Lt pediatric wrist radiograph · posteroanterior view · age 6.1 y, female · initial study 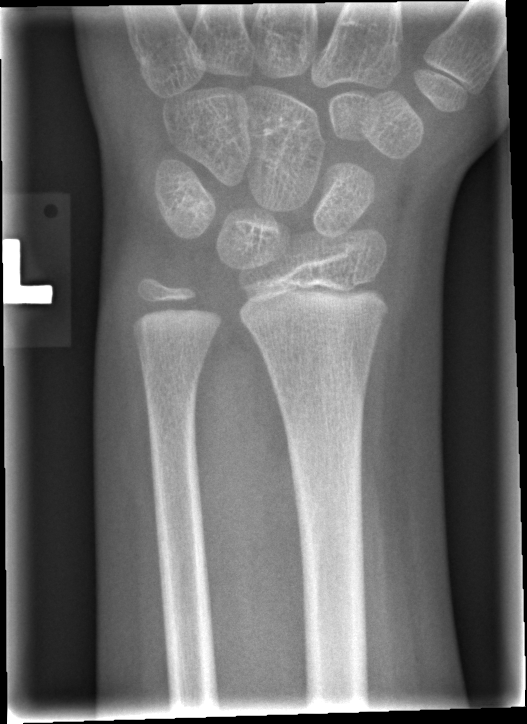 {"fracture": "none labeled"}